Right wrist X-ray; posteroanterior; boy, 15.2 yo
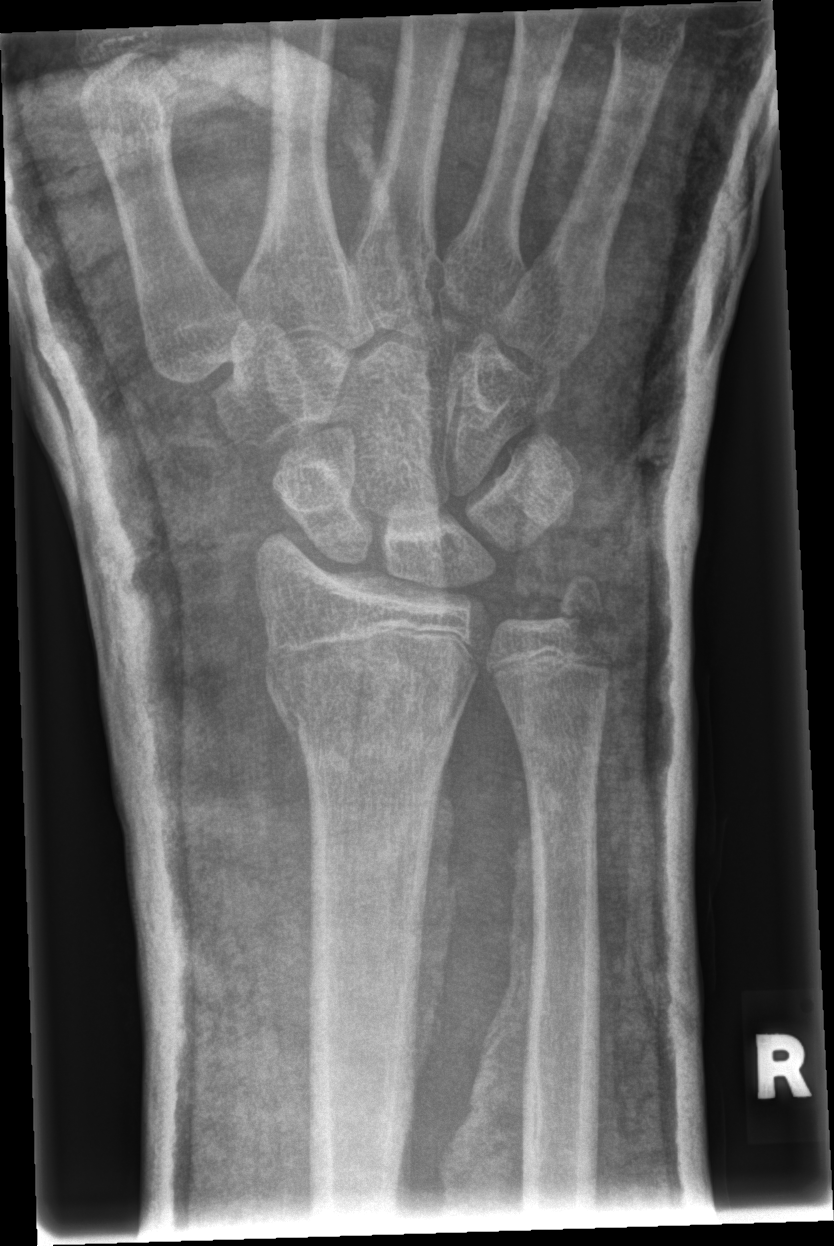

Fx: [261, 633, 472, 759] [542, 567, 616, 652].
Fracture classified AO/OTA 23r-M/3.1; 23u-E/7.